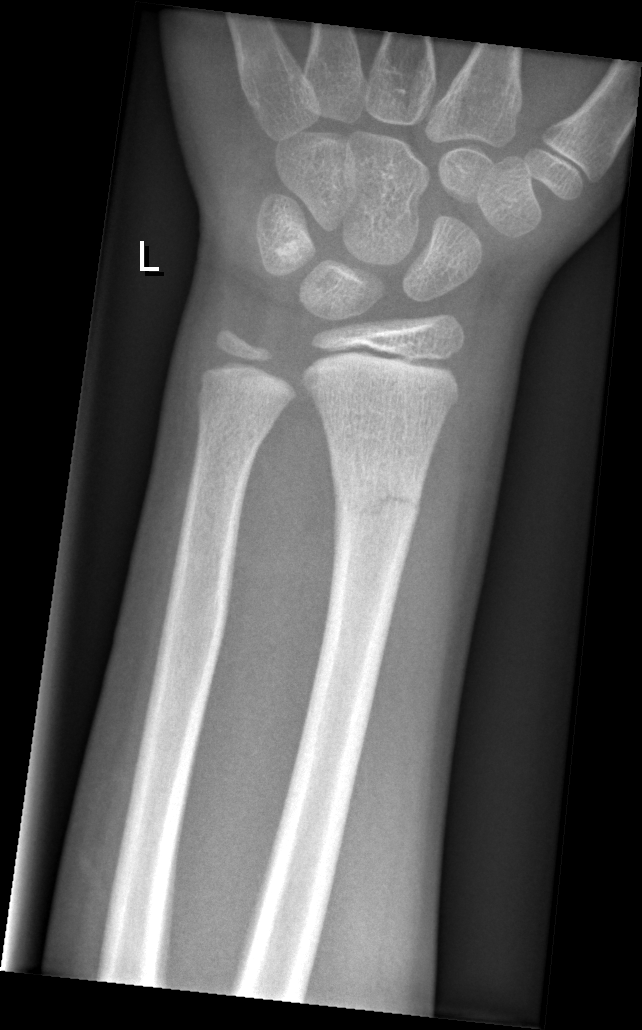 Left pediatric wrist radiograph; AP; pediatric patient (female, age 7.6); initial study —
AO/OTA = 23-M/3.1
Bone fracture = [x1=329, y1=468, x2=426, y2=534], [x1=192, y1=382, x2=280, y2=443]